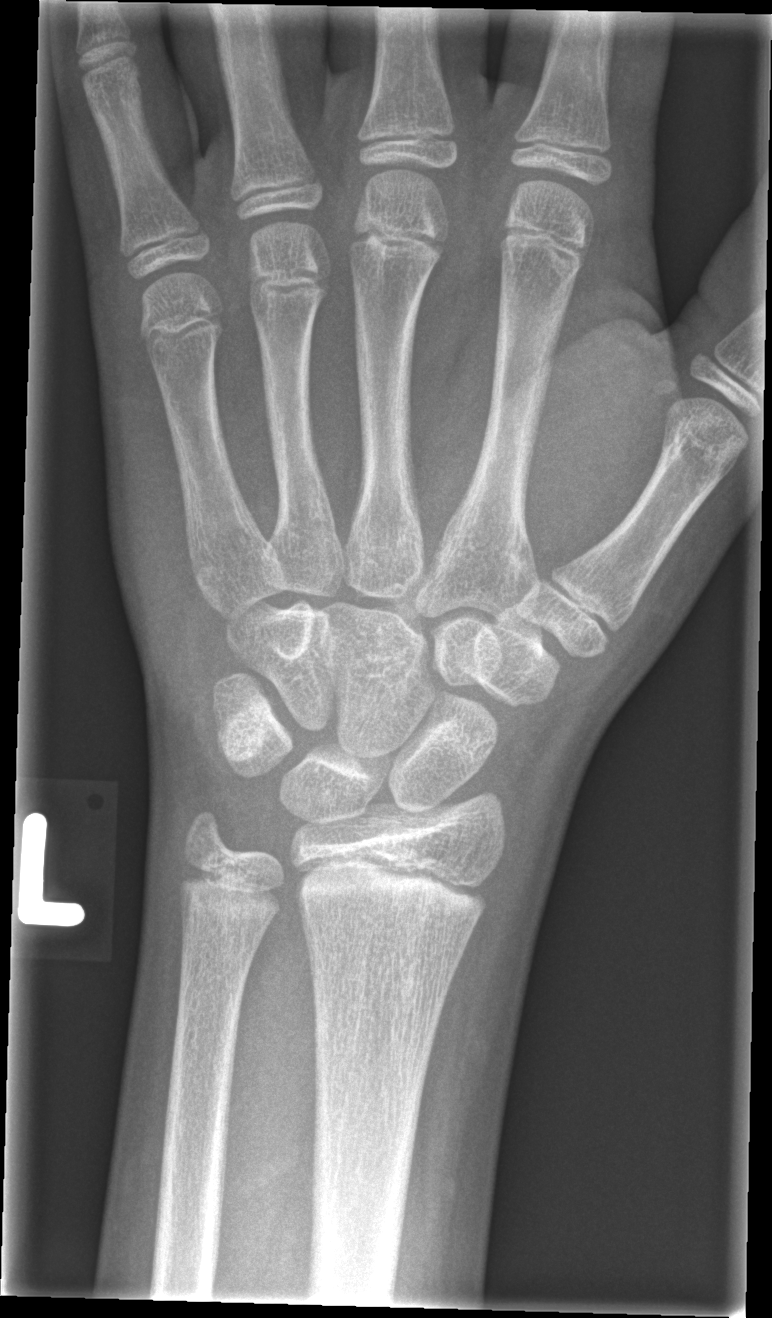 Frontal view; left wrist plain radiograph of the wrist; 13.7y M
No fracture labeled.